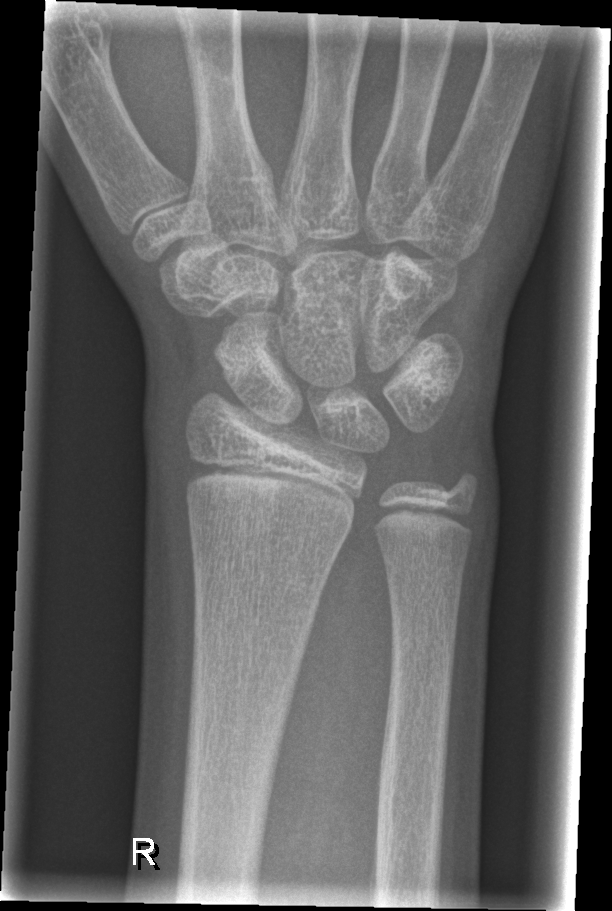 Posteroanterior projection · right wrist pediatric wrist radiograph · 612x911
{"fracture": "none labeled"}